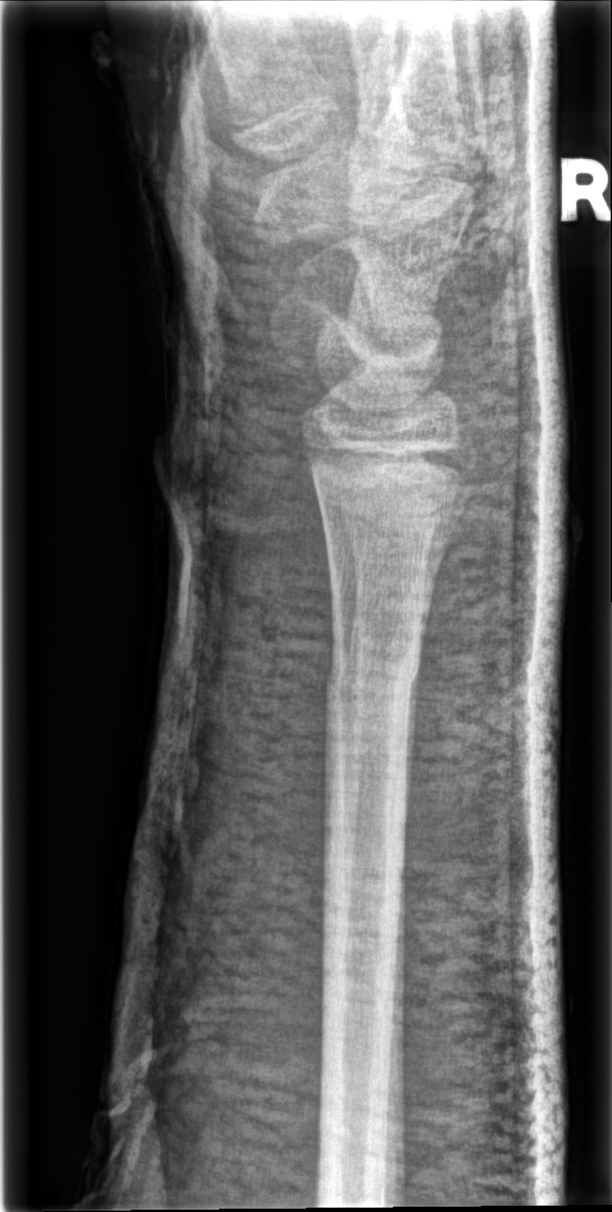

R wrist XR · lateral · 13.2-year-old male · detector: Siemens · image width 88.1 mm.
Bone fracture — [x1=321, y1=643, x2=426, y2=708]. Fracture classified AO/OTA 23r-M/3.1; 23u-E/7.